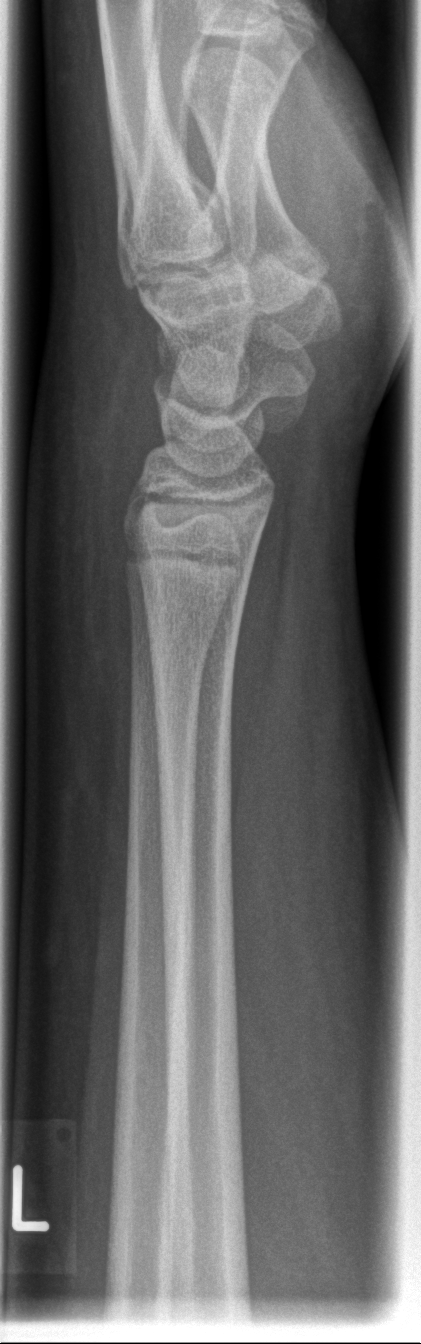
Lateral; L wrist XR —
  fracture: none labeled